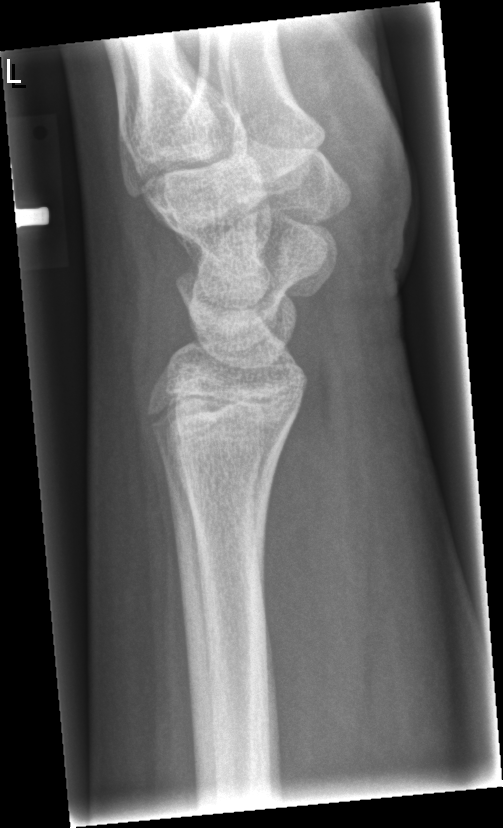 Lateral; left wrist plain film; girl, 14.1 yo; index exam; image width 72.4 mm; image size 503x828
Findings: Fx: none.